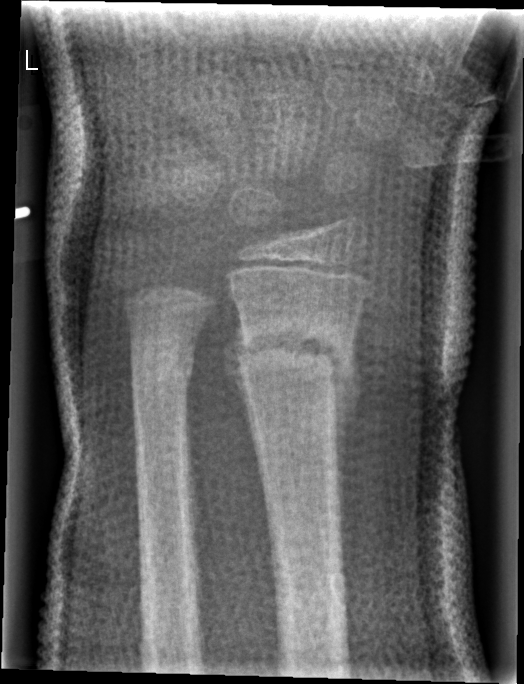
PA, Lt wrist plain film, subsequent exam.
Findings: Two periosteal reaction at (330, 335, 363, 557) (221, 306, 259, 460). Bone fractures — (232, 316, 353, 399); (124, 333, 197, 392).